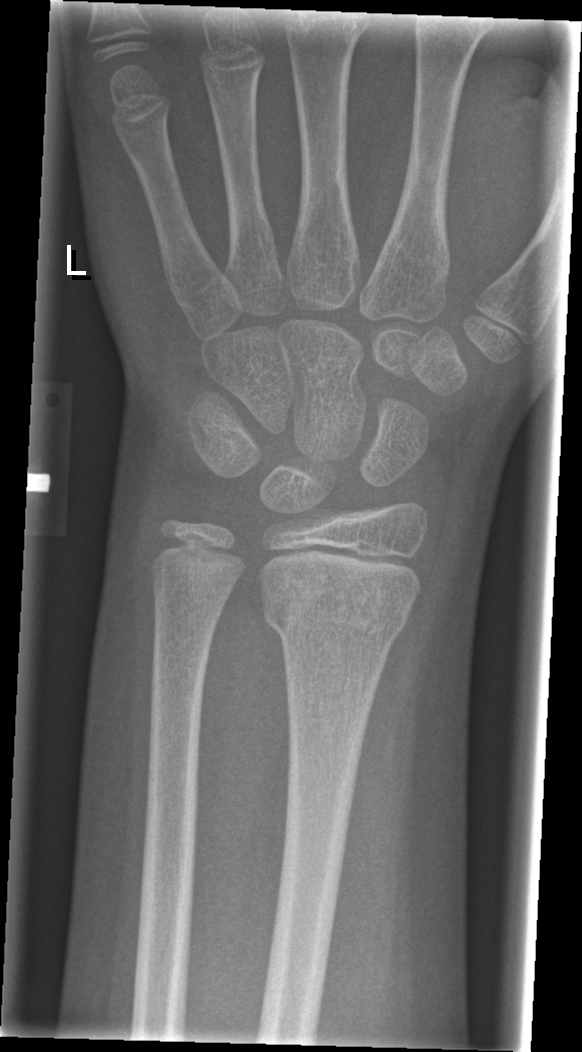 Lt pediatric wrist radiograph · PA/AP view
Findings: One Fx at [x1=258, y1=578, x2=420, y2=652].